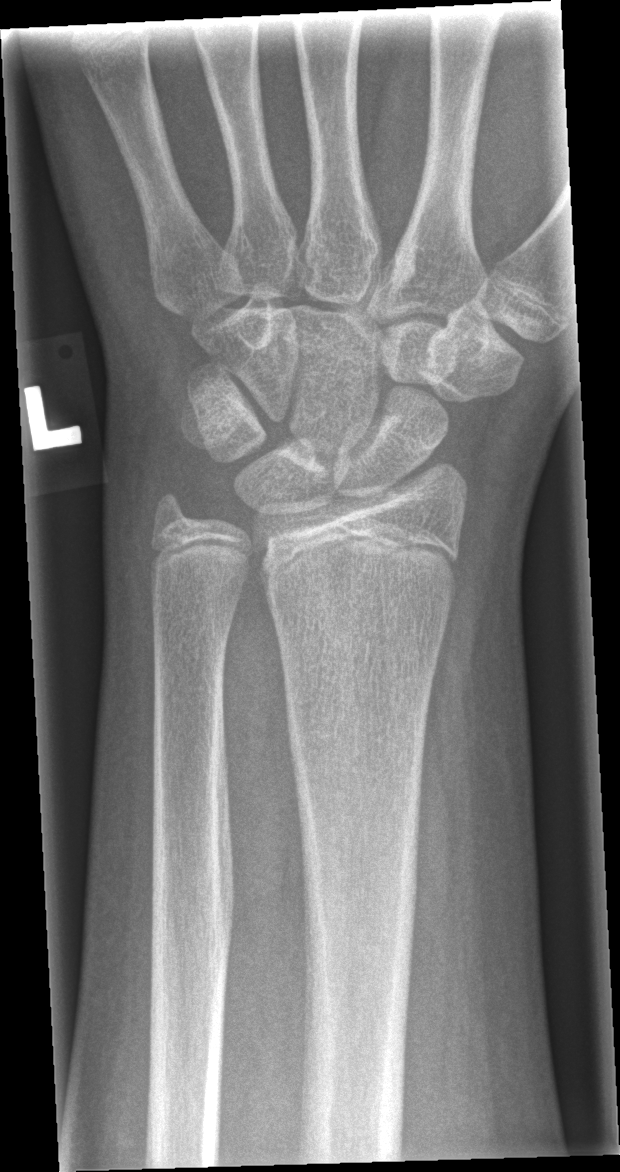 L pediatric wrist radiograph; PA; pediatric patient (girl, age 13.5); index exam:
FINDINGS: No Fx annotated.